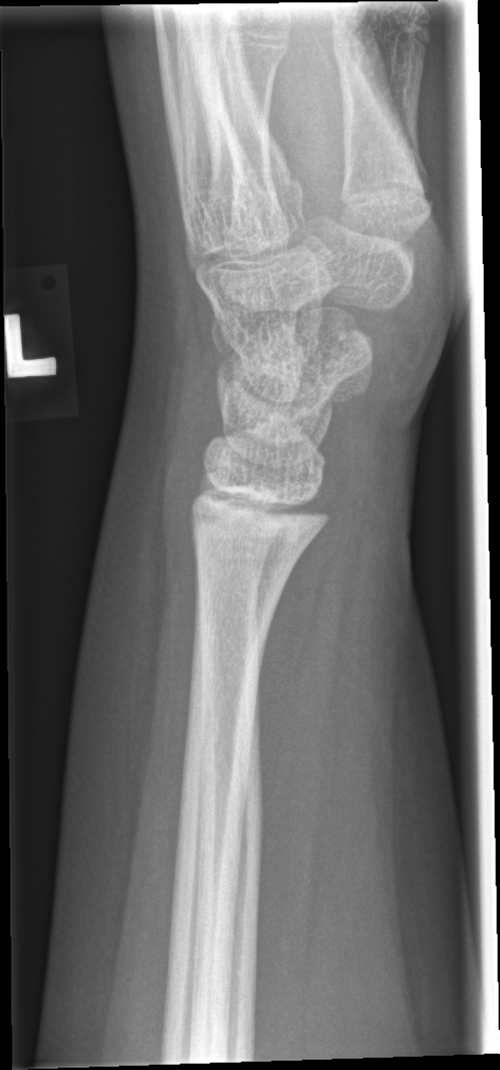

Left wrist X-ray · lateral projection:
Bone fracture = none labeled